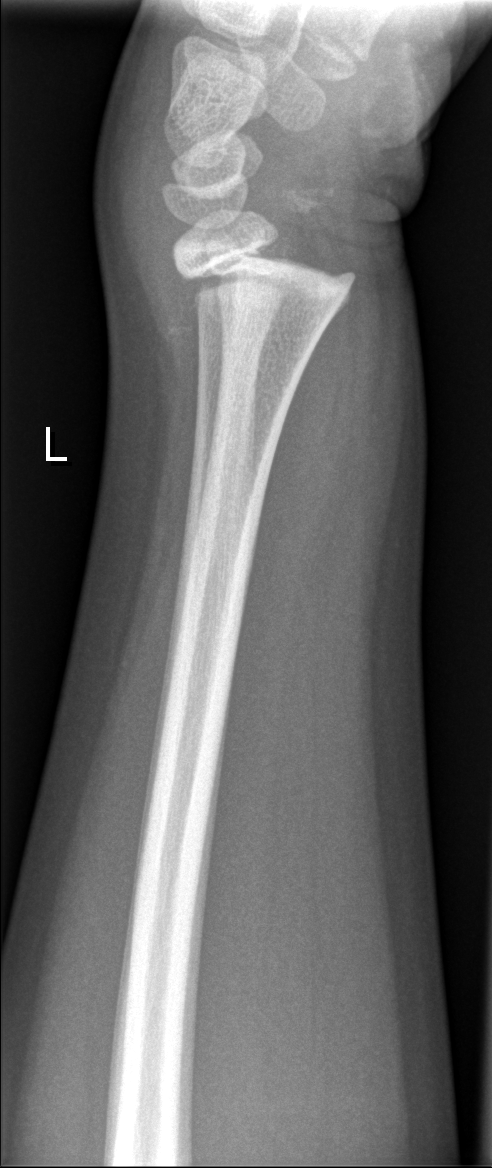 Lt wrist XR, lateral projection, age 10.2 y, boy, presentation radiograph —
# boxes as x1,y1,x2,y2 (top-left / bottom-right, pixel units)
pronatorsign: 1 @ (238, 276, 360, 669)
fracture: (174, 229, 362, 314)